PA view, L wrist radiograph, 1.8-year-old female:

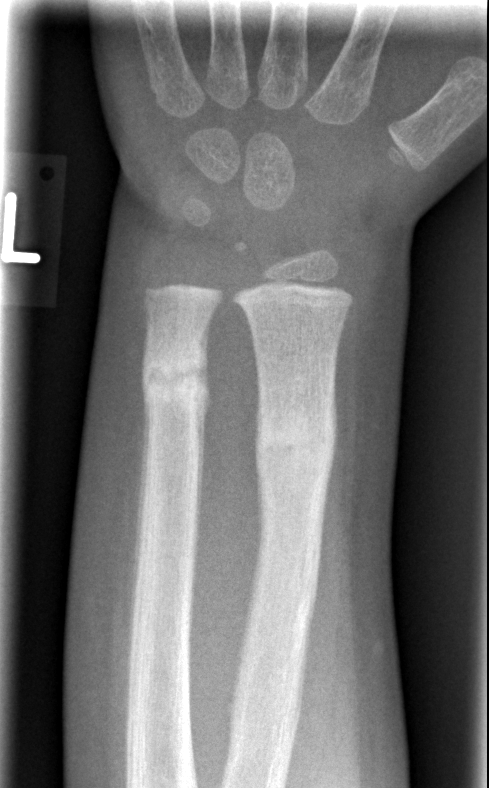

Pixel coordinates, top-left origin, xyxy. Two periosteal thickening at (left=191, top=335, right=211, bottom=601) (left=133, top=383, right=151, bottom=660). Bone fractures — (left=255, top=392, right=338, bottom=489) (left=139, top=351, right=214, bottom=416). AO/OTA classification: 23-M/3.1.